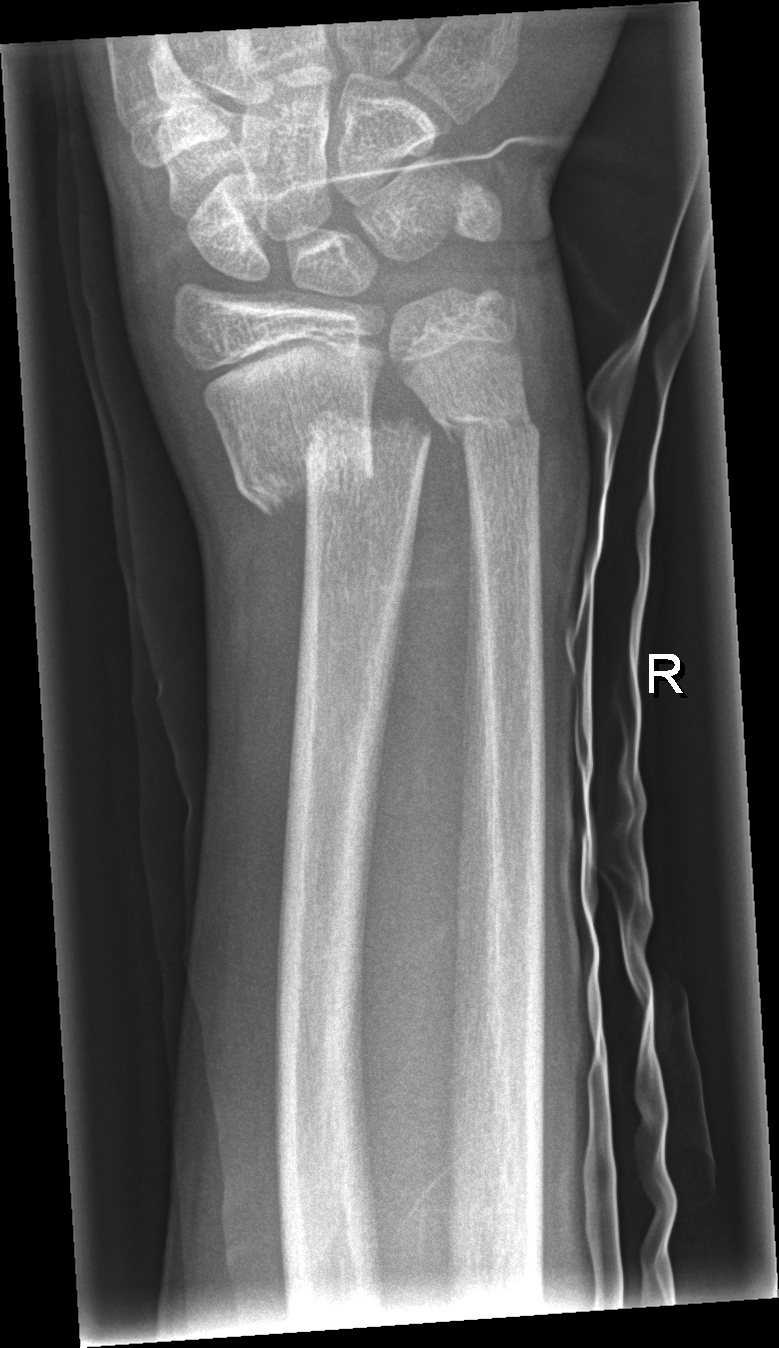 R wrist X-ray, posteroanterior, index exam.
  # bounding boxes in image-pixel xyxy
  ao: 23-M/3.1
  fracture: 2 @ 232,412,433,514
  425,385,548,462